PA projection · right wrist XR · 588x1168

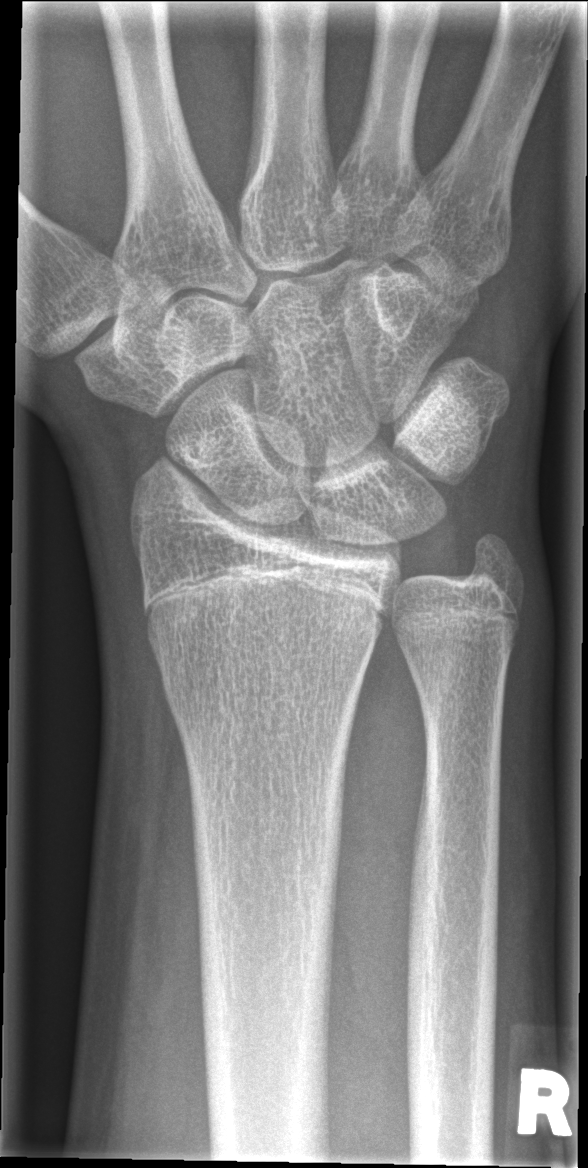 AO/OTA: 23r-M/2.1
Bone fracture: <156,659>-<371,741>